Posteroanterior projection · L plain radiograph of the wrist 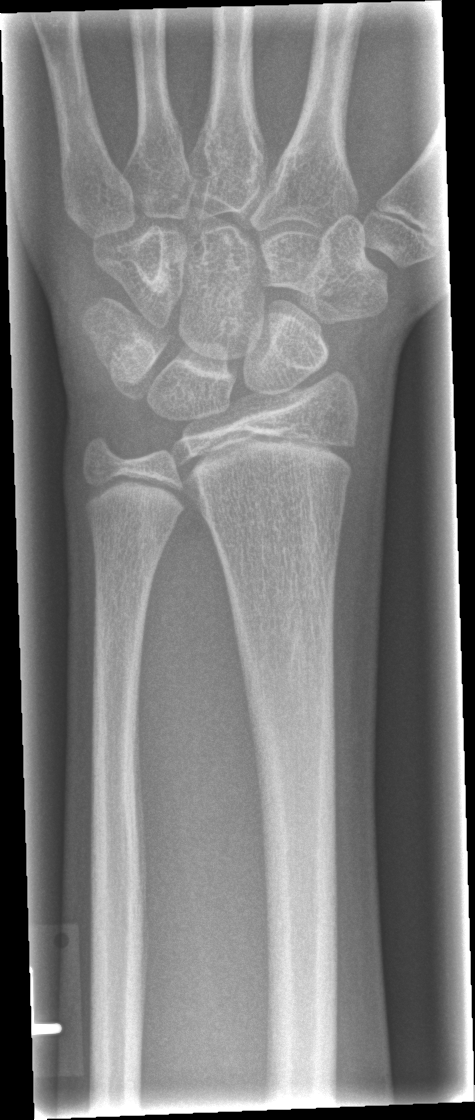
  fracture: none labeled